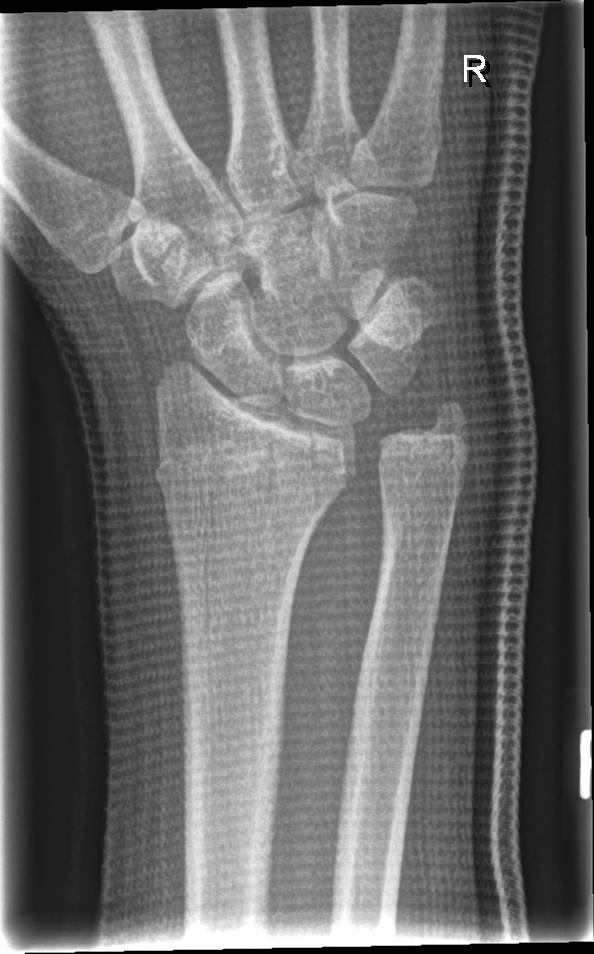
R plain radiograph of the wrist; PA projection; 16.4y F; detector: Siemens
AO/OTA classification: 23r-M/3.1; 23u-E/7. Bone fracture — 149 433 353 503. Osseous anomaly identified at 337 351 479 478.